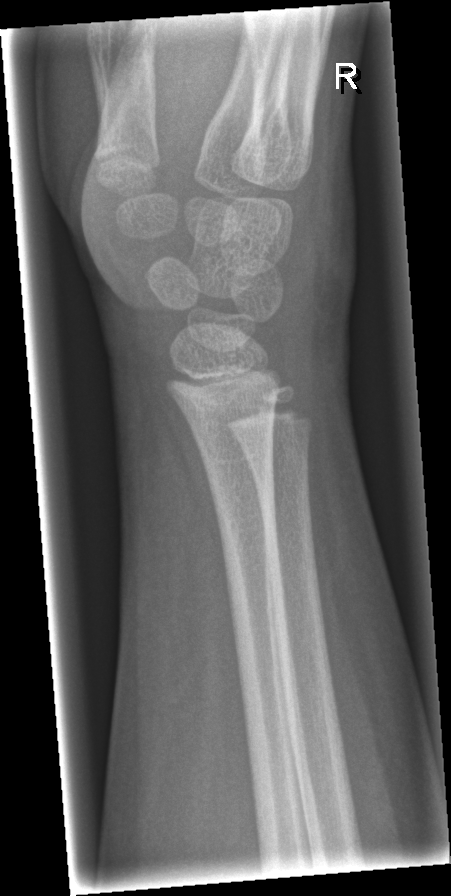
Lat projection, Rt wrist radiograph, initial study, acquired on Siemens
No fracture annotation.